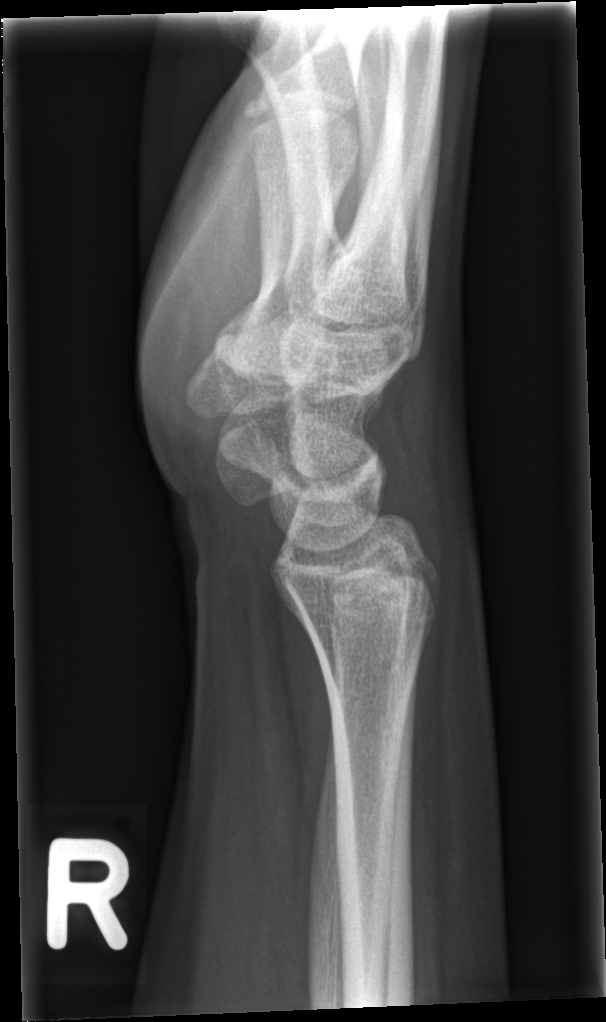
Right wrist plain film | lateral view | age 16.5 y, female | detector: Siemens.
No fracture labeled.